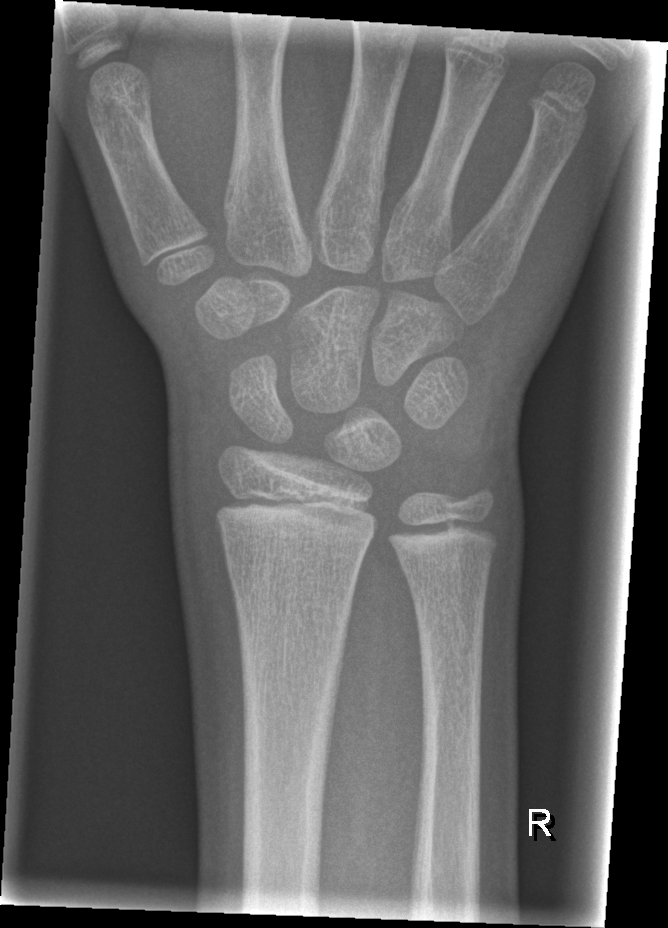 Rt wrist plain film; frontal projection.
{
  "fracture": "none labeled"
}